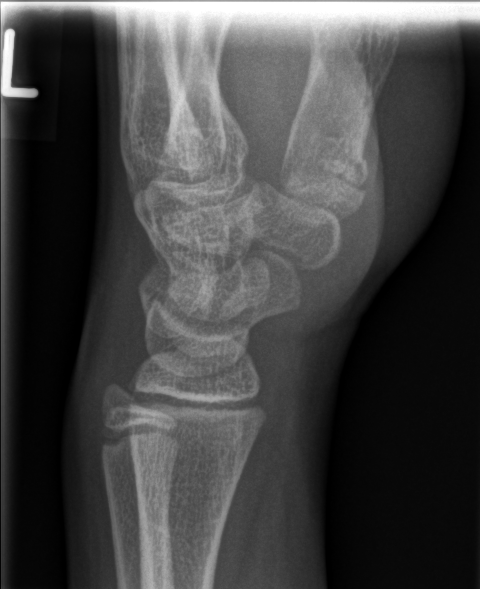 Lateral view; left pediatric wrist radiograph; initial study; acquired on Siemens
Fx = none labeled